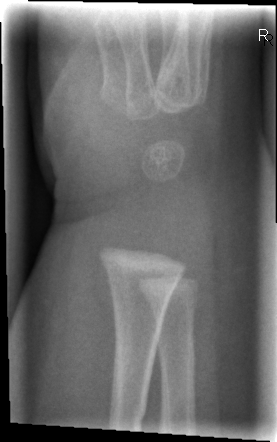 Lateral · right wrist XR · presentation radiograph · 277 by 442 pixels.
Boxes as x1,y1,x2,y2 (top-left / bottom-right, pixel units). Bone fracture — [x1=105, y1=397, x2=148, y2=428]. AO code 23-M/2.1.